L plain radiograph of the wrist; lat projection; image 68.3 mm wide; 474 x 1150 px:

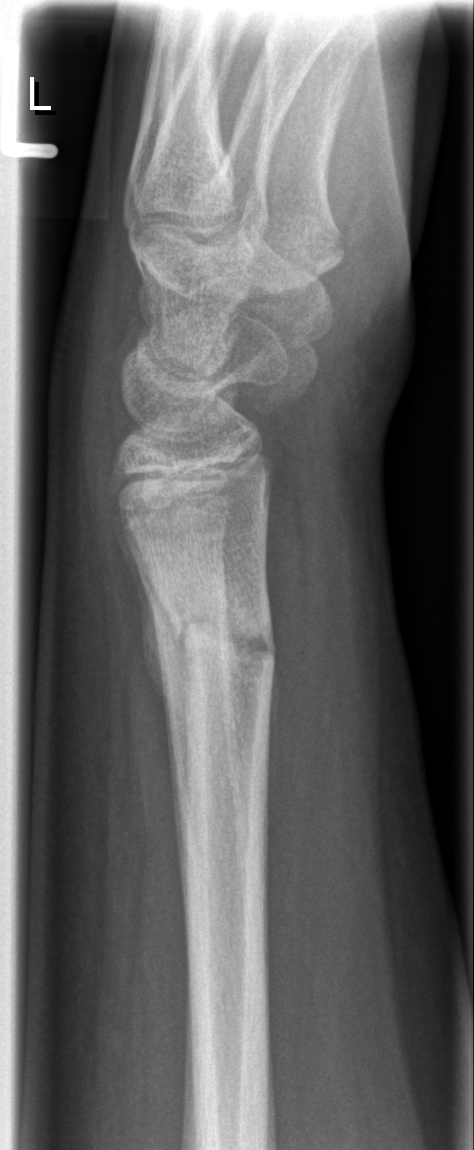
Fracture identified at 156,591,283,689.
AO code 23-M/3.1.
Two periosteal reaction at 114,505,170,715; 266,649,280,807.
Reduced bone mineral density.